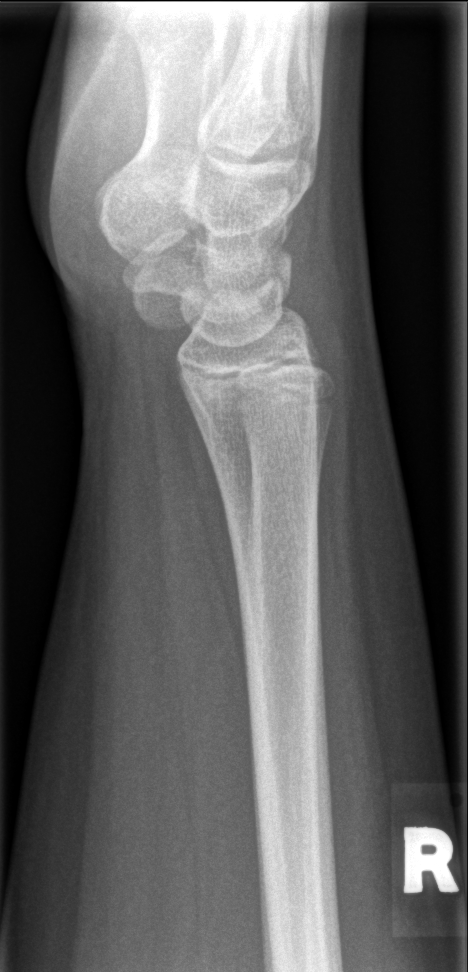

Right wrist radiograph, lateral projection:
- No fracture annotation.